R pediatric wrist radiograph; lateral projection; detector: Siemens. 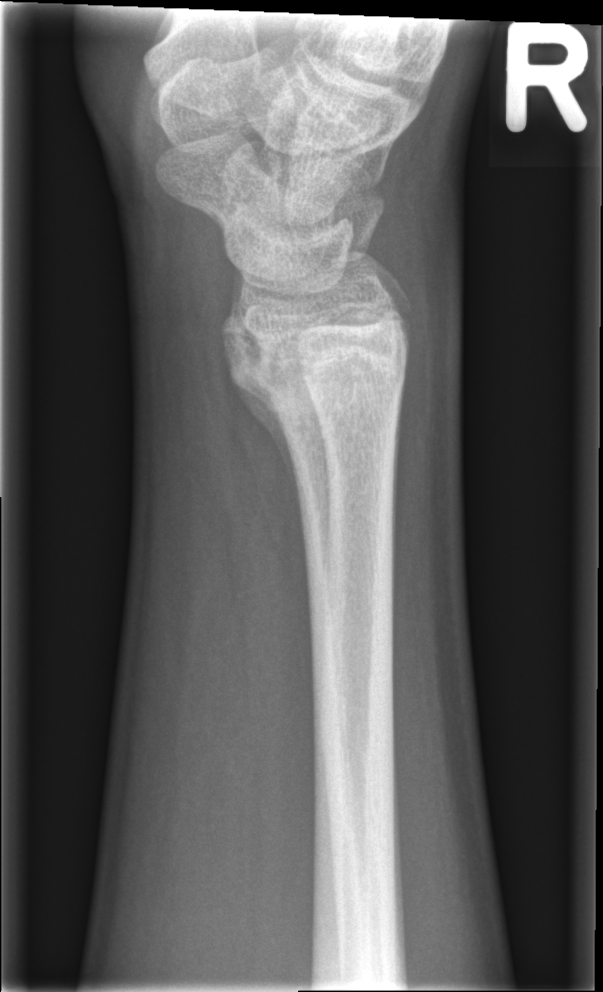

{
  "fracture": "<223,311>-<413,442>",
  "periostealreaction": "1 @ <237,385>-<298,496>"
}